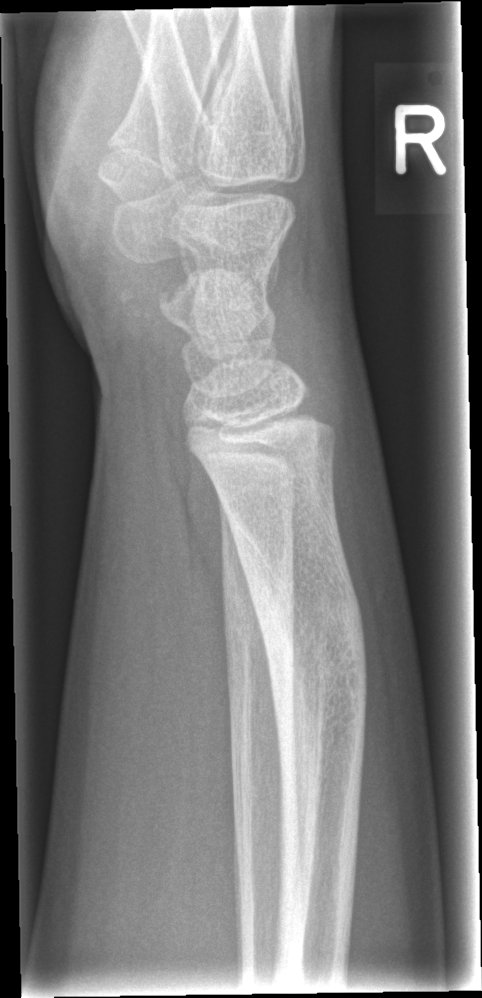

Lateral view | right wrist X-ray | subsequent exam
Fx: 225 502 372 908; 217 562 303 875